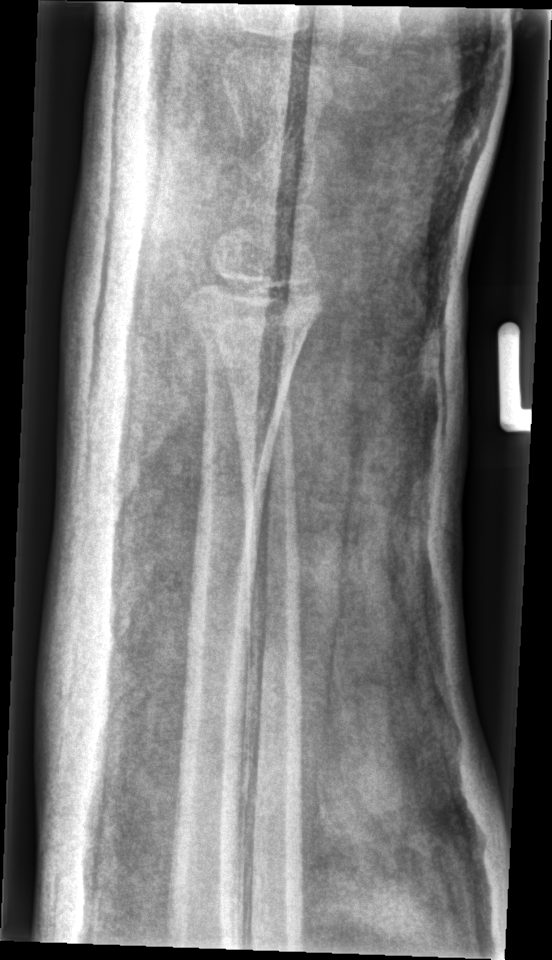

Lateral | left wrist X-ray | age 10.6 y, male | follow-up | imaged through cast
Bounding boxes in image-pixel xyxy.
Fx: [174, 276, 323, 374].